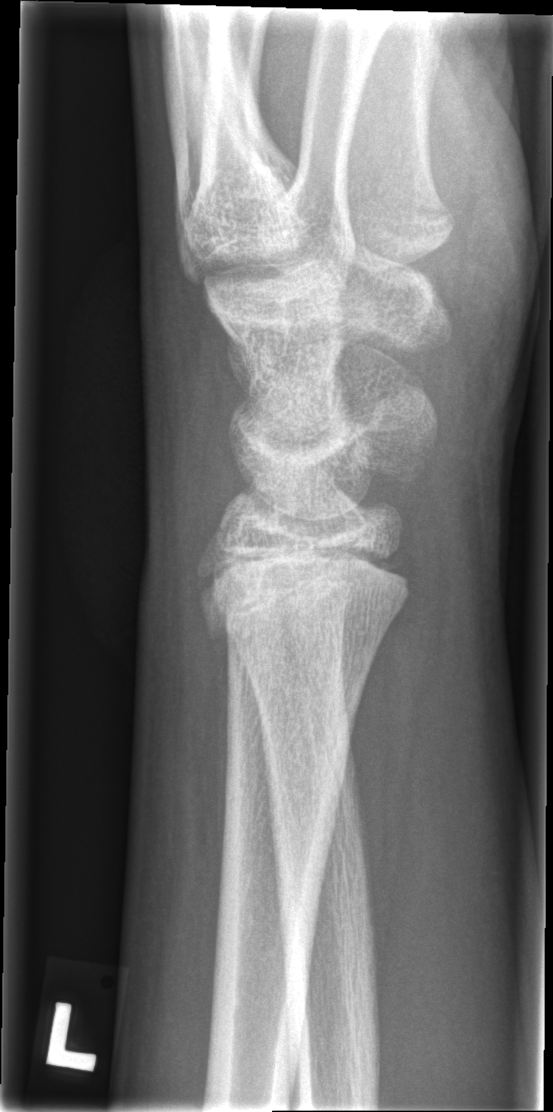 Left wrist XR, lateral view, age 16.6 y, boy —
(coordinates are [x1, y1, x2, y2] in image pixels)
Q: AO code?
A: AO code 23r-E/2.1; 23u-E/7
Q: Is there osteopenia?
A: Osteopenic
Q: Locate any fractures.
A: Fracture — <193,540>-<416,647>